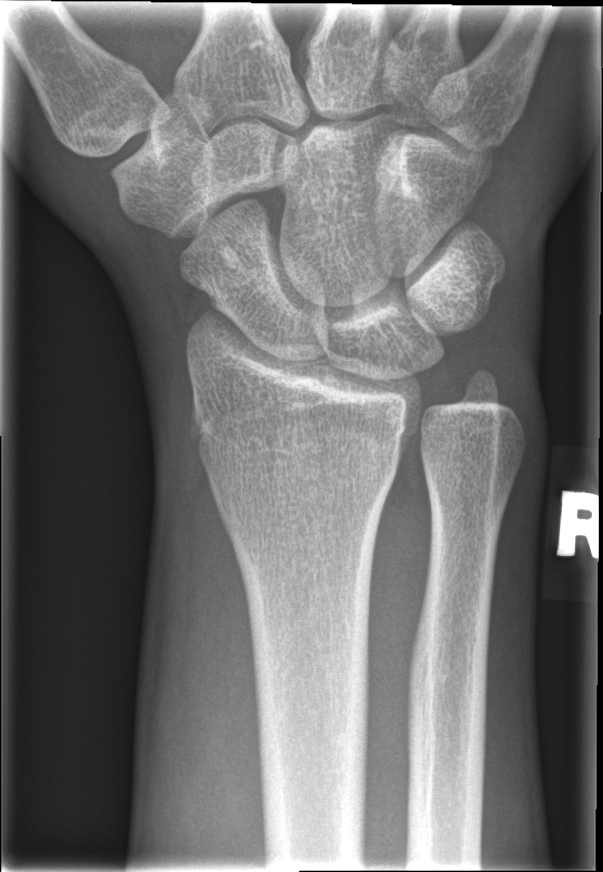 Right wrist radiograph; PA/AP view; 86.8 mm image width; 603x872.
No fracture bounding box.